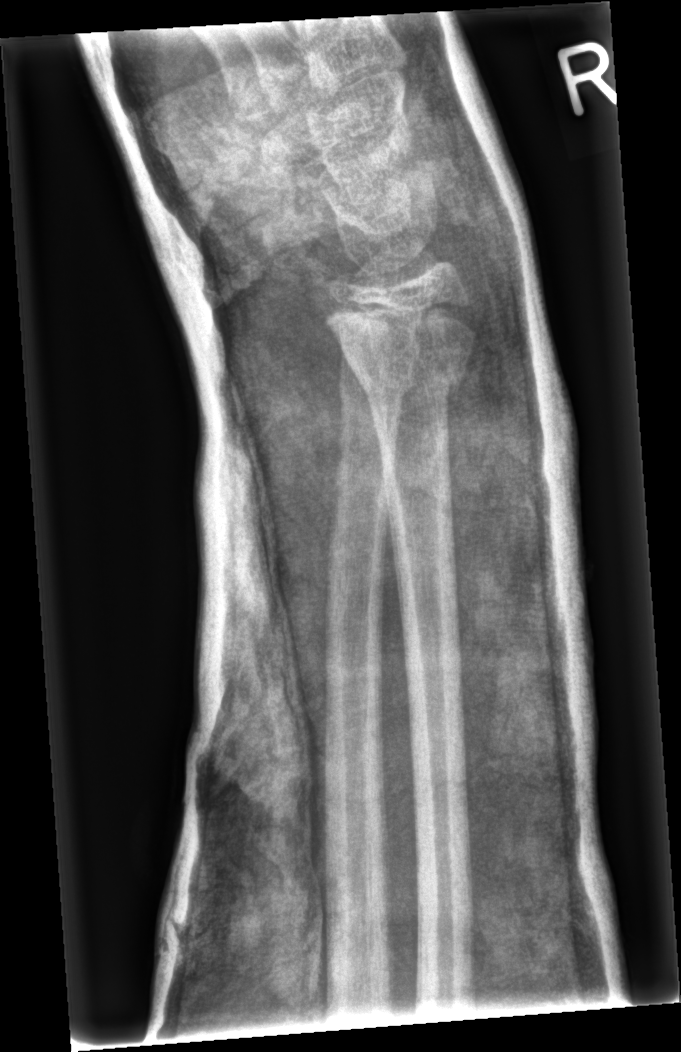
Right wrist pediatric wrist radiograph; lat view; age 10.8 y, female; in cast; 681 by 1052 pixels.
Bounding boxes in image-pixel xyxy. Bone fracture identified at (left=321, top=296, right=478, bottom=409).